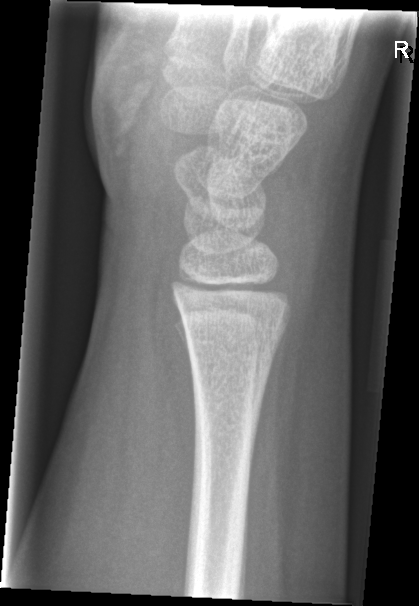
Lateral view; right wrist radiograph; pediatric patient (female, age 8.2)
FINDINGS: No Fx annotated.